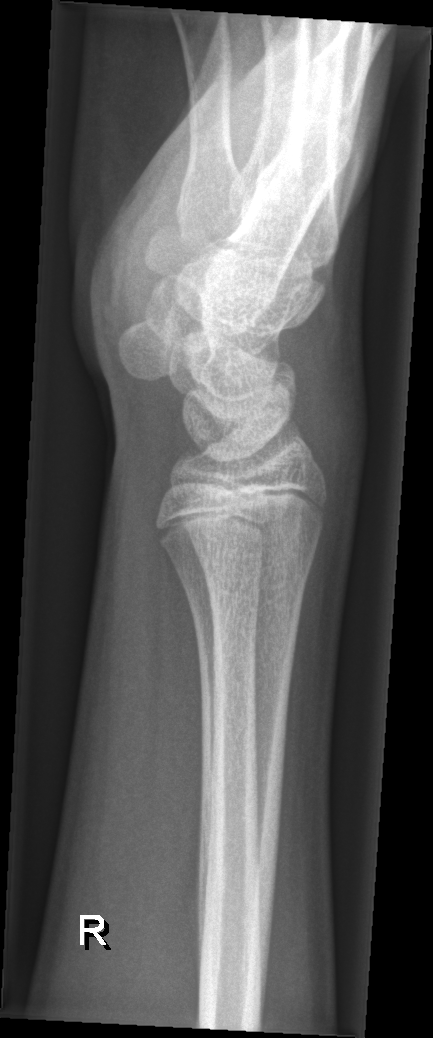 Lateral projection · Rt wrist XR · age 13.5 y, girl · initial study:
Findings: Fx: none.